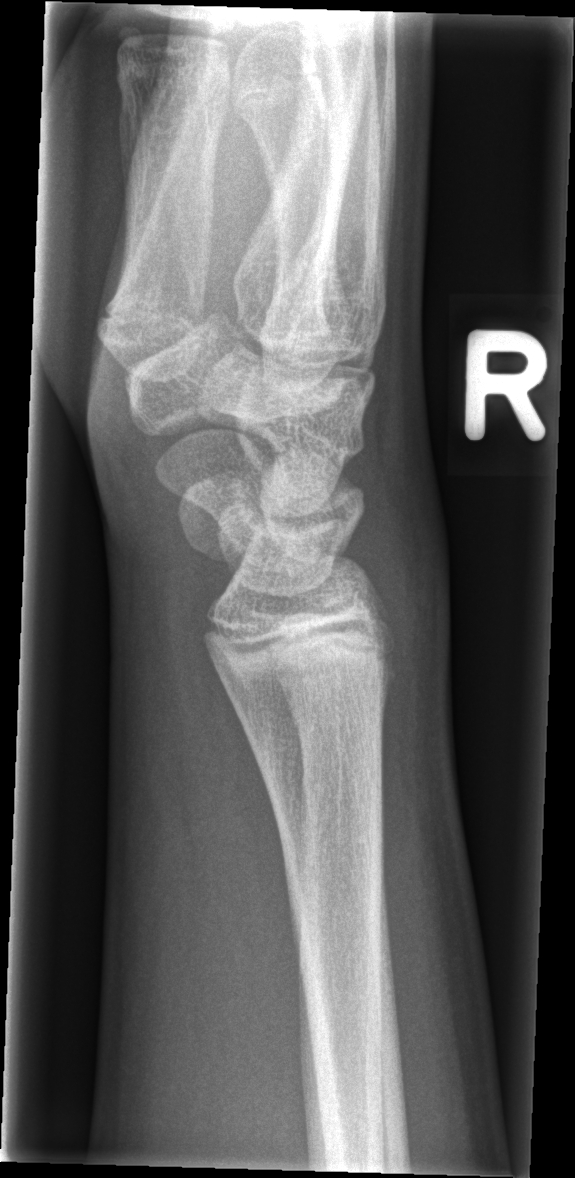
R pediatric wrist radiograph, lat, 14.6-year-old male —
Fracture present, but no bounding box because it is not clearly seen in this view.